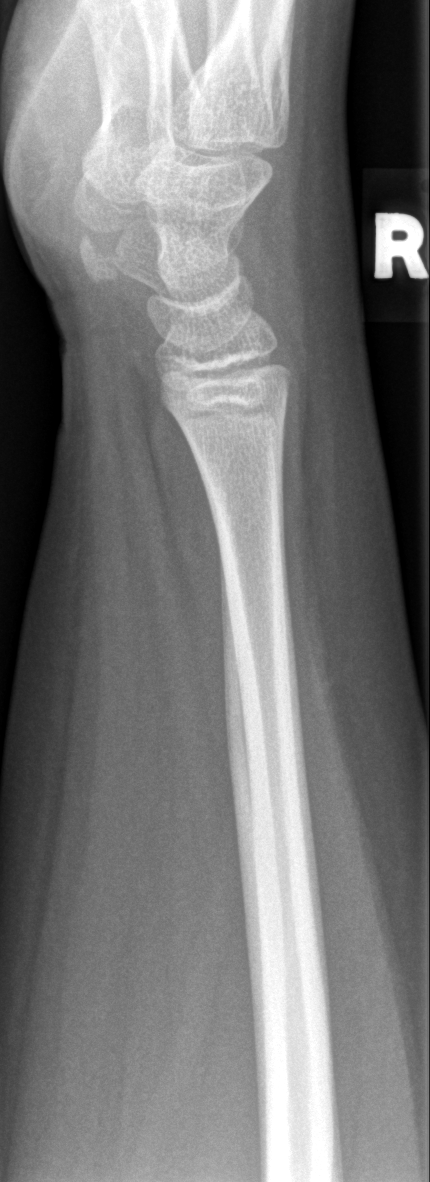
Lateral, right wrist XR, 12.5-year-old male —
• No Fx annotated.